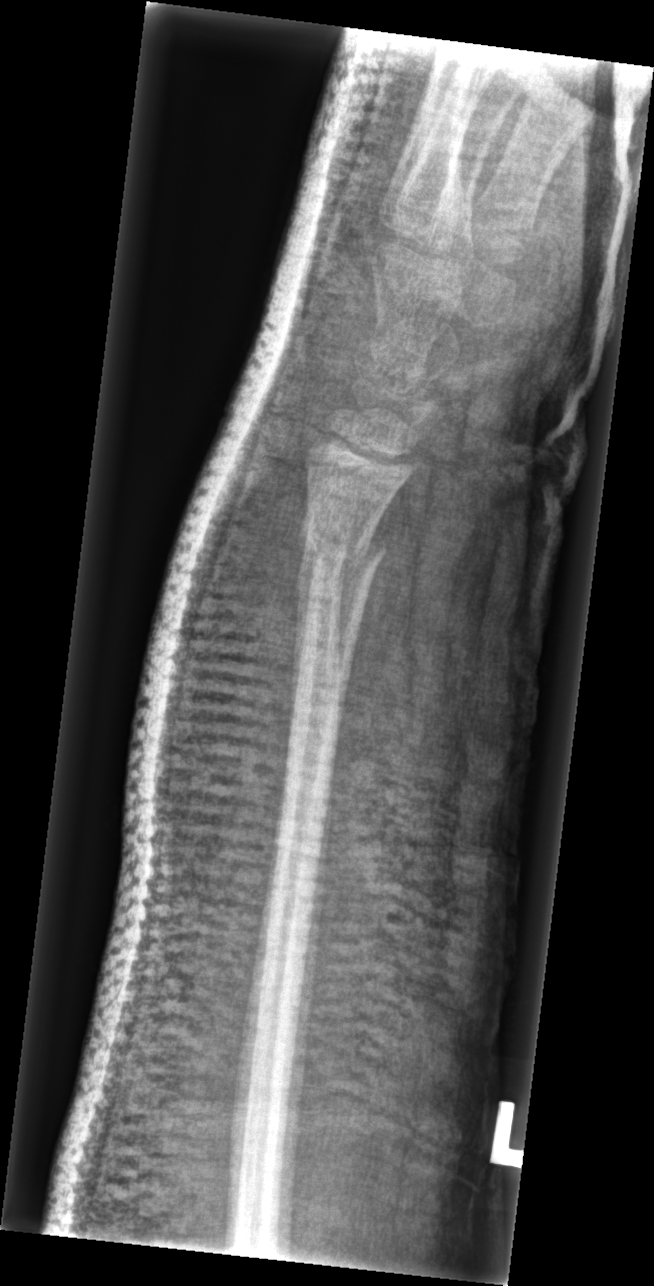 Left wrist plain radiograph of the wrist | lat | 8.8-year-old girl | subsequent exam | cast present.
Bone fracture: (left=295, top=525, right=389, bottom=577). AO code 23-M/3.1.